Left wrist XR · PA/AP:
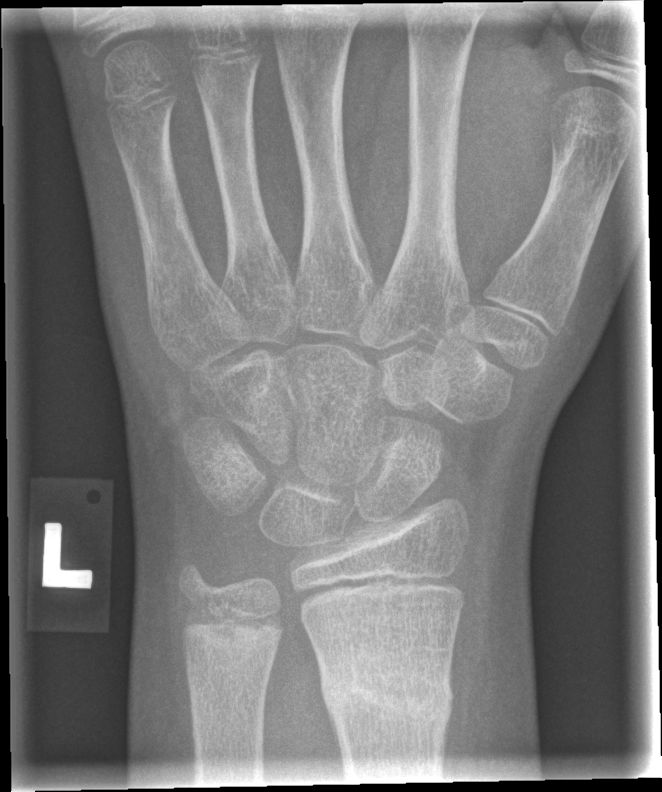
FINDINGS: (boxes as x1,y1,x2,y2 (top-left / bottom-right, pixel units)) Reduced bone mineral density. Bone fracture — <315,648>-<455,741>. AO code 23r-M/2.1.